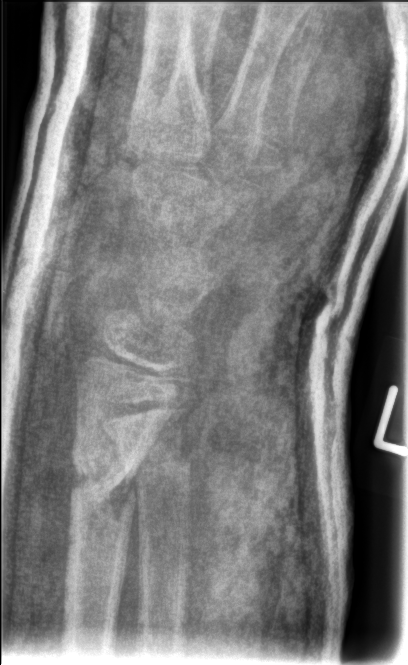
Left wrist plain film; lateral view; 7-year-old female; 408 x 665 px.
Fx: bbox(66, 440, 142, 511); bbox(128, 445, 195, 496).